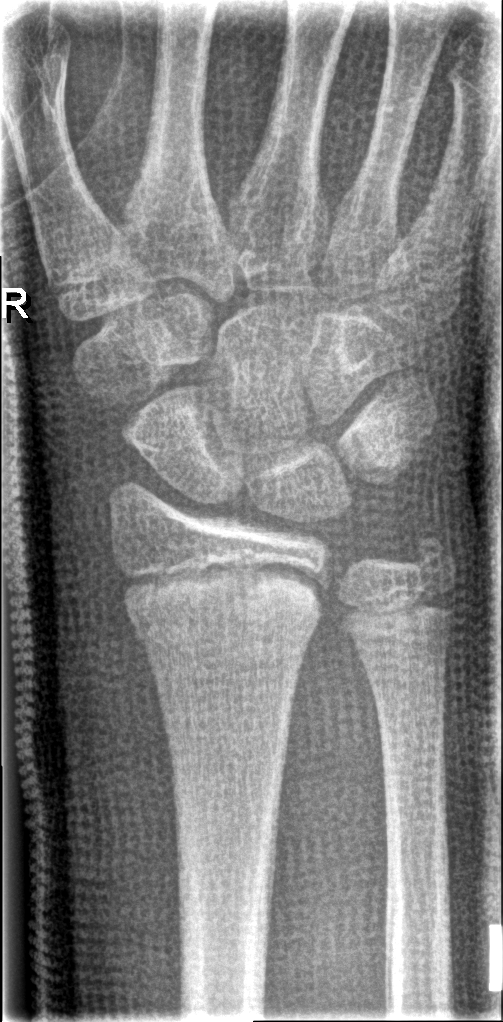
PA; right wrist X-ray; pediatric patient (male, age 14.1); detector: Siemens; image 72.4 mm wide.
Fracture classified AO/OTA 23-E/2.1; 23u-E/7. Fracture identified at <119,559>-<318,671>; <404,521>-<462,587>.